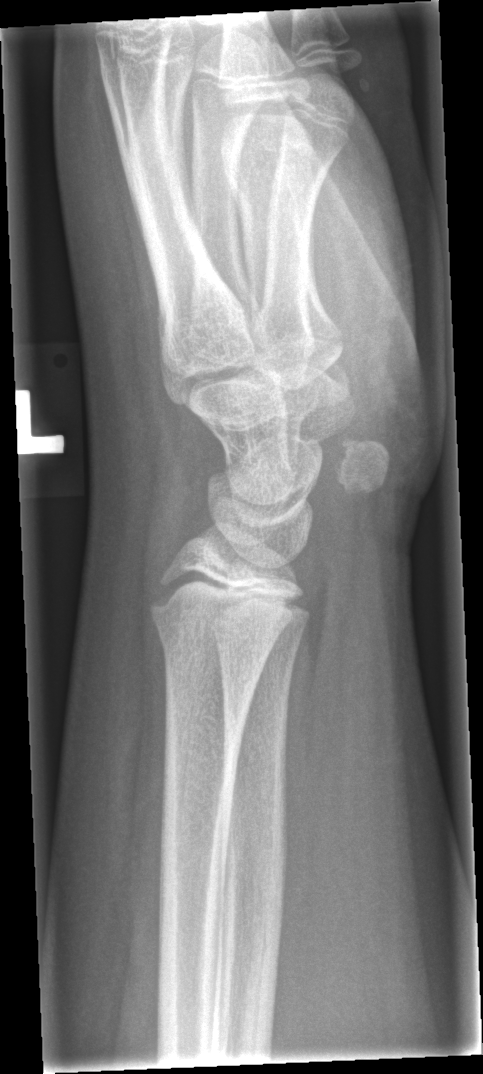

Lateral view · left wrist radiograph · age 9.9 y, female · Siemens:
FINDINGS — Fracture identified at [x1=147, y1=605, x2=278, y2=686]. AO code 23r-M/2.1.